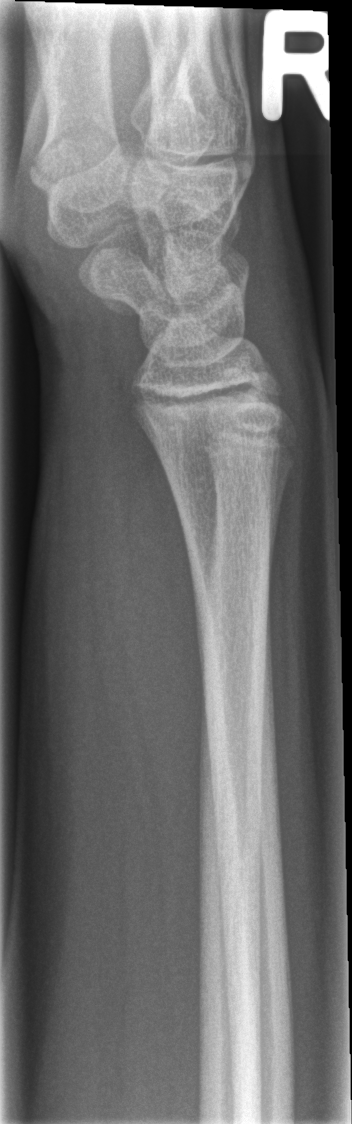

R wrist radiograph | lateral | pediatric patient (girl, age 12.5) —
FINDINGS: (pixel coordinates, top-left origin, xyxy) No fracture bounding box. Pronator sign — [95, 434, 207, 846].